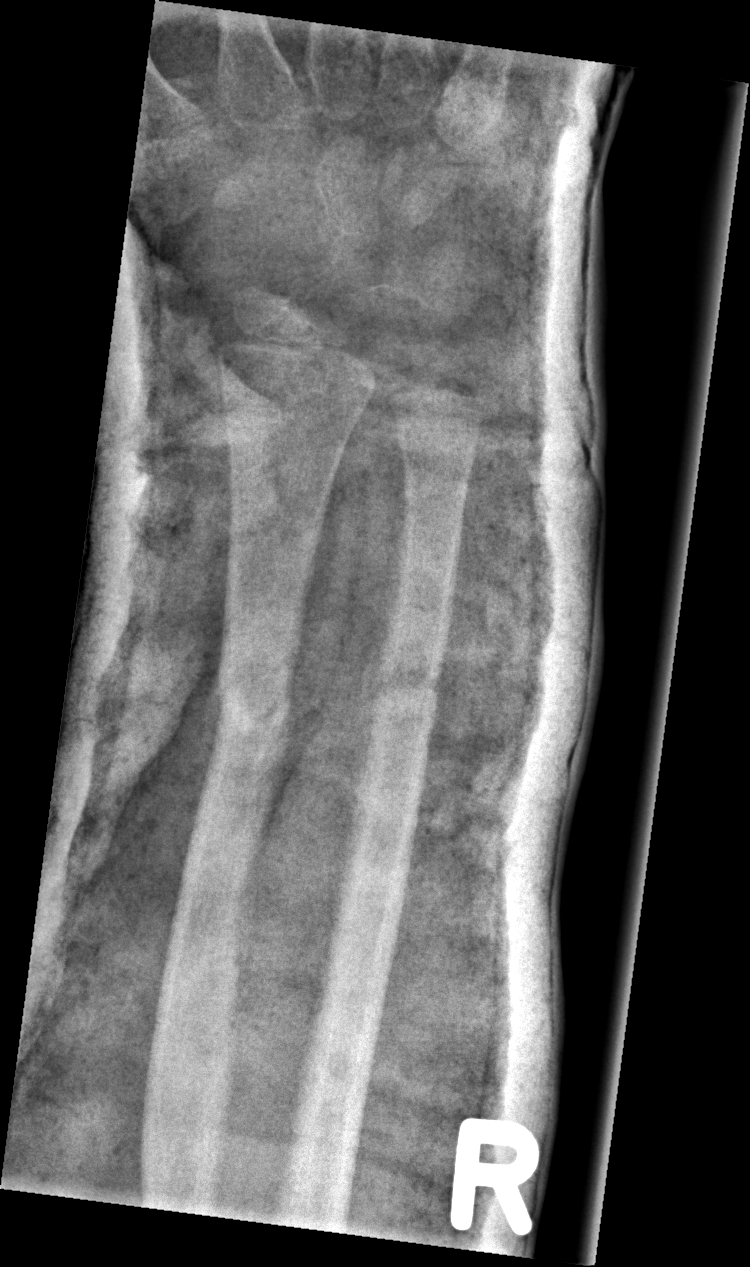 Right wrist plain film · frontal view · 7.4y M · subsequent exam · Siemens —
AO/OTA classification: 22-D/4.1. Bone fracture: 212 656 293 744 | 374 641 444 720.